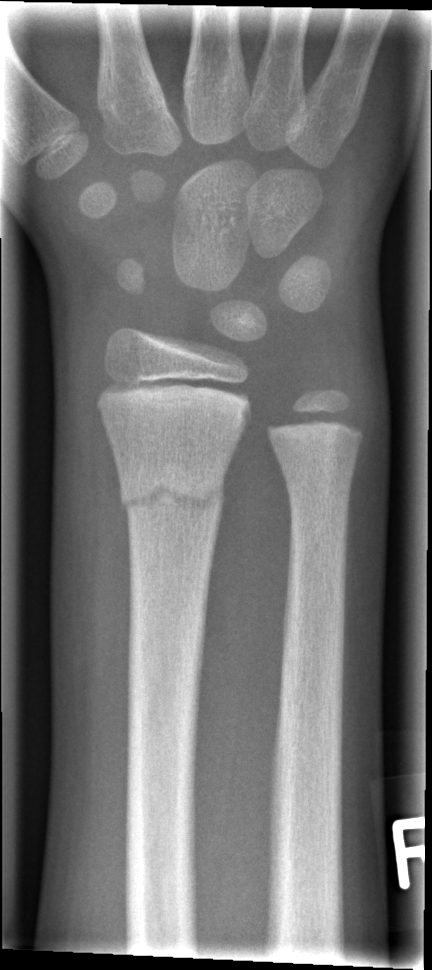 Right wrist X-ray, PA/AP view, initial study, detector: Siemens:
Bone fracture identified at bbox(114, 461, 231, 529).
AO code 23r-M/3.1.